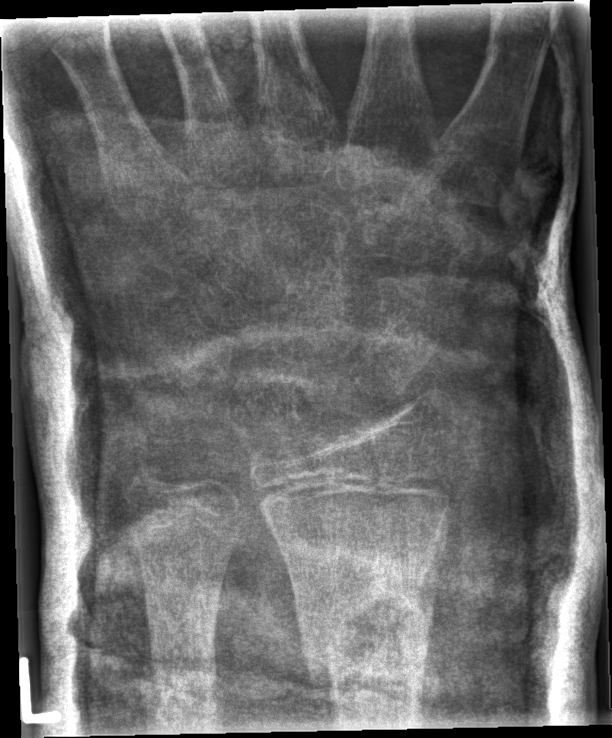
Frontal view; left wrist plain film; 11.5y M; cast present.
Bone fracture: (296, 577, 439, 692). AO code 23-M/3.1; 23u-E/7. Decreased bone density (osteopenia).